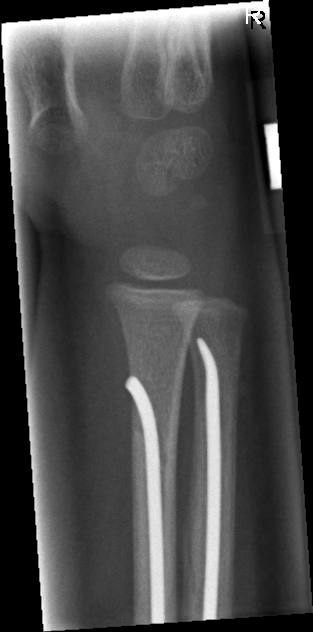
Right wrist plain radiograph of the wrist, AP view:
{
  "_coords": "coordinates are [x1, y1, x2, y2] in image pixels",
  "metal": "2 @ (left=124, top=378, right=165, bottom=623), (left=196, top=338, right=218, bottom=620)",
  "fracture": "none labeled"
}